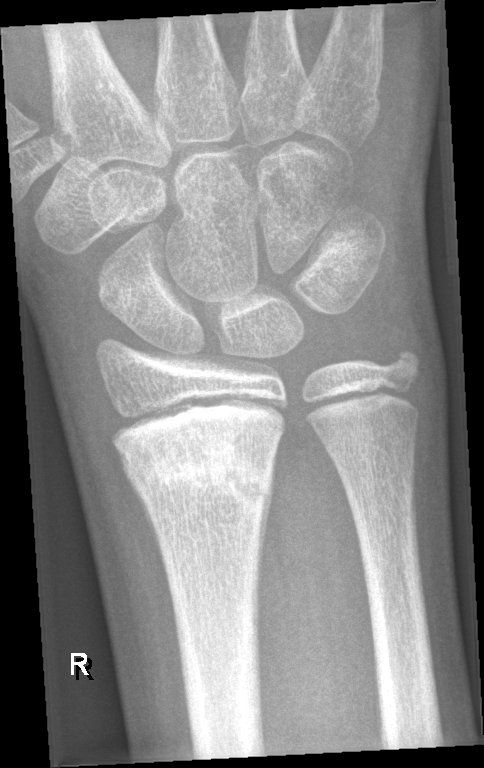

Right wrist radiograph | PA/AP projection | follow-up —
Fractures — 107,400,283,515 | 375,338,432,389. Fracture classified AO/OTA 23r-M/3.1; 23u-E/7.